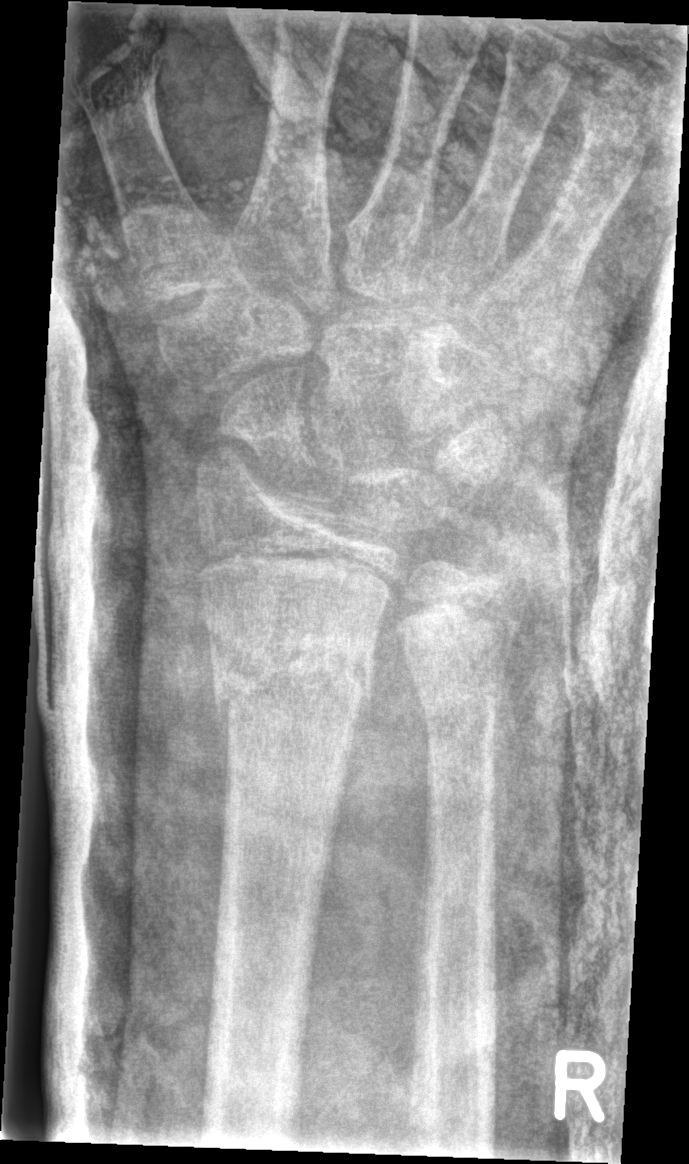
Right wrist plain film; PA/AP; 13y M; subsequent exam
Findings: AO/OTA classification: 23r-M/3.1; 23u-E/2.1. Fx identified at bbox(206, 617, 384, 739); bbox(392, 583, 528, 679).